Left wrist plain film, lateral projection.
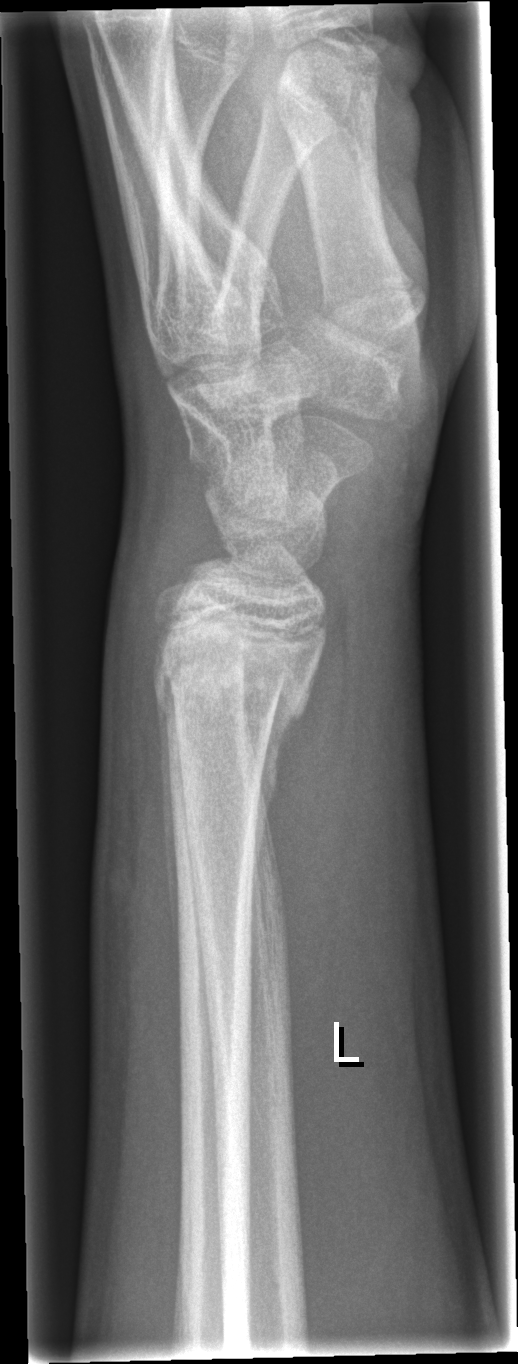
Q: Any fracture seen?
A: Bone fracture: (left=148, top=644, right=317, bottom=737)
Q: Bone density?
A: Reduced bone mineral density
Q: AO code?
A: Fracture classified AO/OTA 23r-M/3.1; 23u-E/7